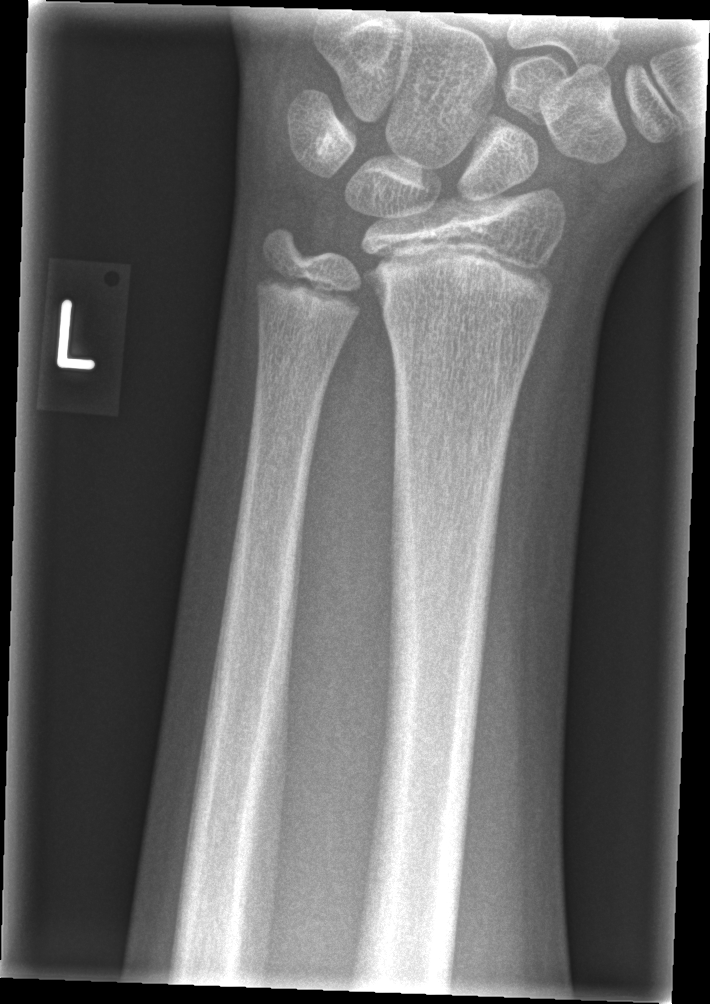
Posteroanterior view; L wrist radiograph; pediatric patient (boy, age 11.6); detector: Siemens; image size 710x1004:
No Fx annotated.